PA/AP projection · right wrist X-ray · boy, 11 yo: 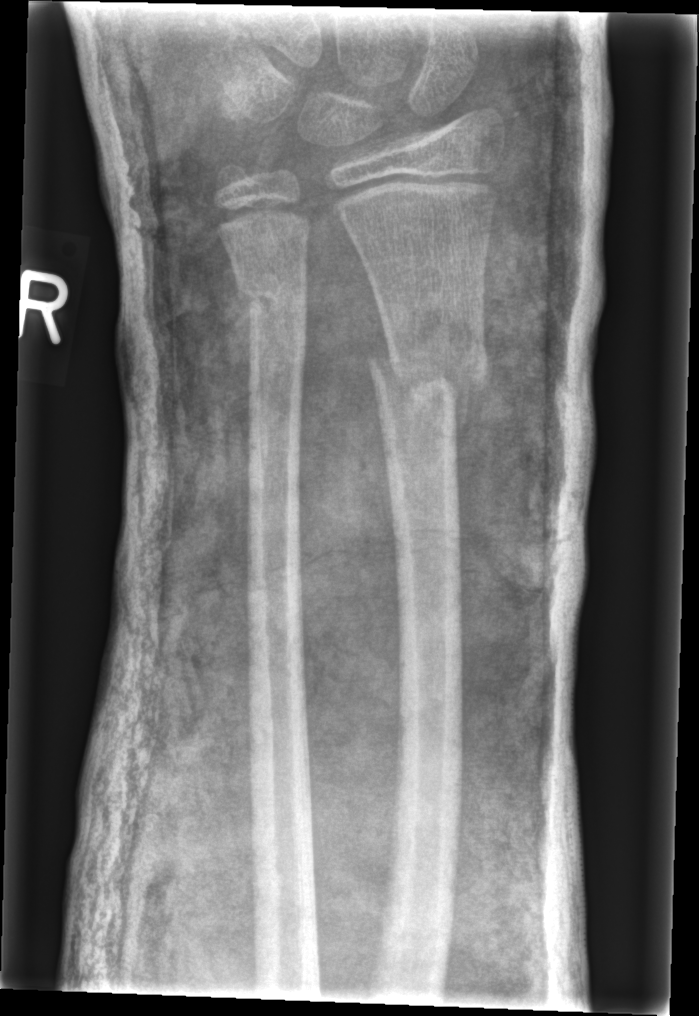

Q: What is the AO/OTA classification?
A: AO/OTA classification: 23r-M/3.1; 23u-M/2.1
Q: Is there a fracture?
A: Fracture: <363,334>-<490,432>, <232,269>-<312,345>